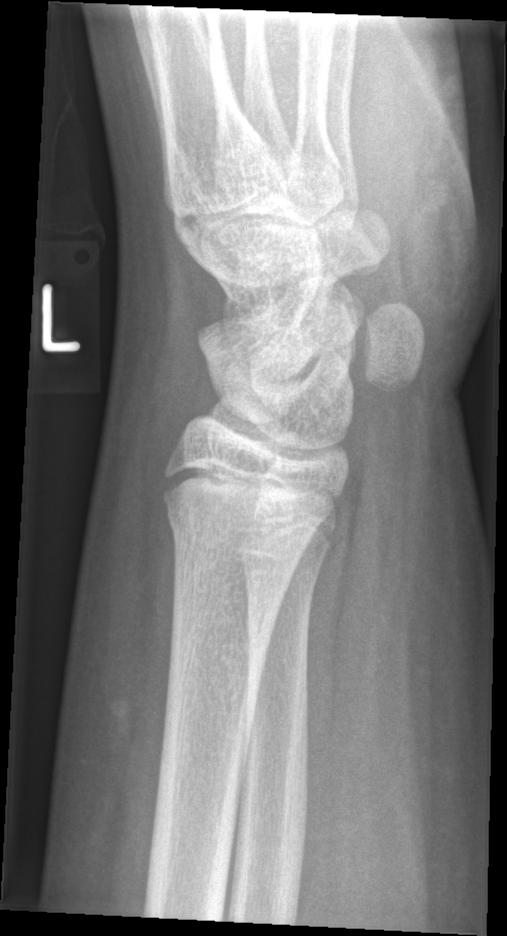

Lateral; Lt pediatric wrist radiograph; presentation radiograph
* Fracture: <159,482>-<321,565>.
* AO code 23r-M/2.1.